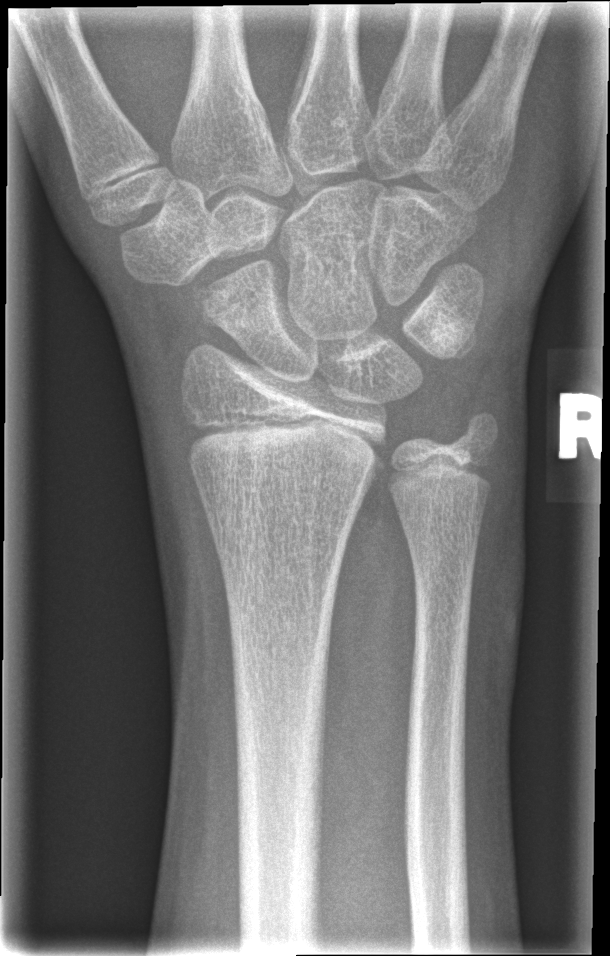

Right wrist radiograph; PA/AP view; age 13.8 y, male; index exam; detector: Siemens.
FINDINGS — One Fx at bbox(188, 277, 287, 330).